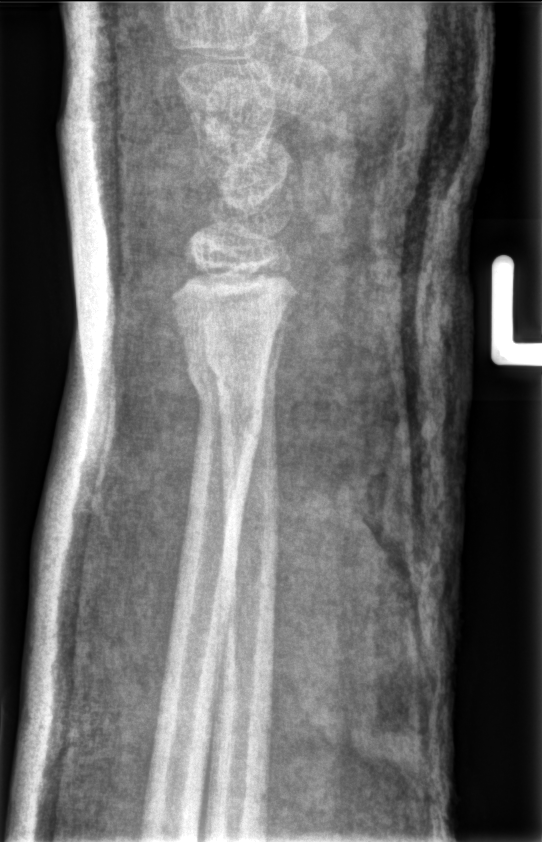
Lateral · left wrist XR · 10.6-year-old boy —
* Coordinates are [x1, y1, x2, y2] in image pixels.
* Fracture identified at bbox(178, 352, 268, 450) bbox(203, 343, 283, 398).
* Fracture classified AO/OTA 23-M/2.1.